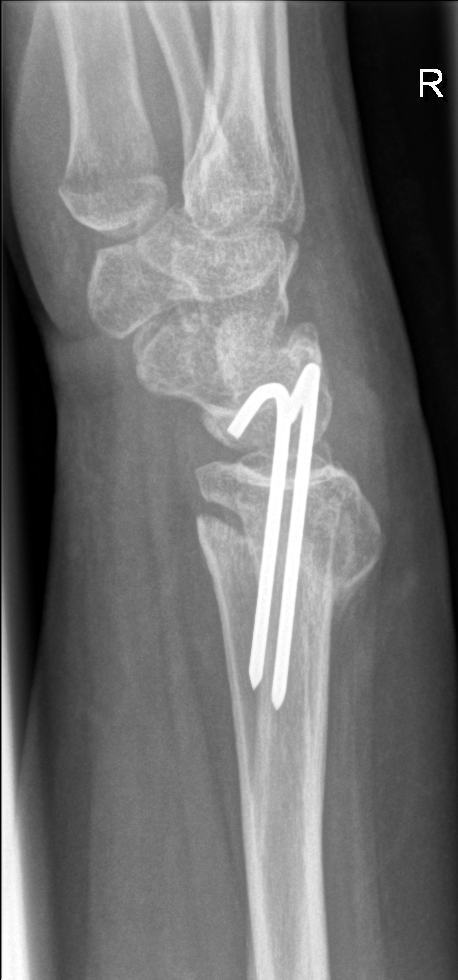 Lateral view; R wrist X-ray; age 15 y, girl:
* Fx: bbox(192, 478, 385, 616).
* Hardware identified at bbox(228, 360, 323, 714).
* Reduced bone mineral density.